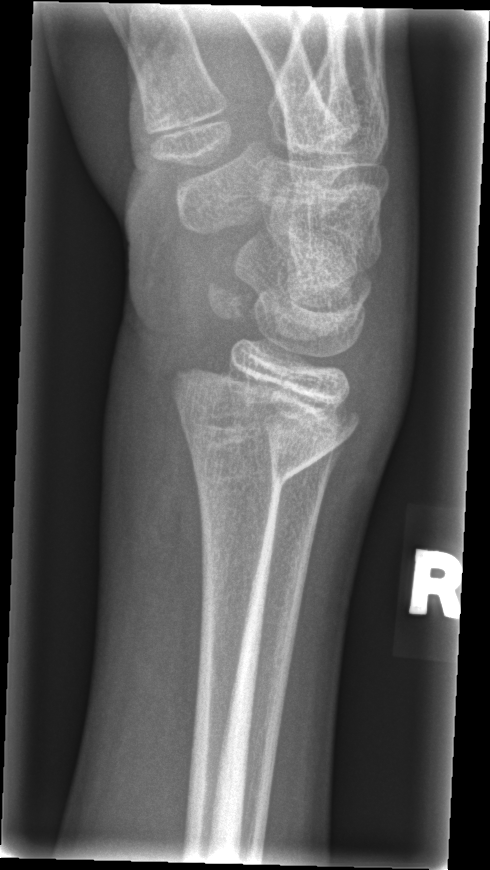
Right plain radiograph of the wrist, lat view, presentation radiograph —
• Bounding boxes in image-pixel xyxy.
• Fx identified at 161,356,364,508.
• Fracture classified AO/OTA 23r-E/2.1; 23u-E/7.
• Soft-tissue finding: 106,331,206,623
  336,283,417,466.